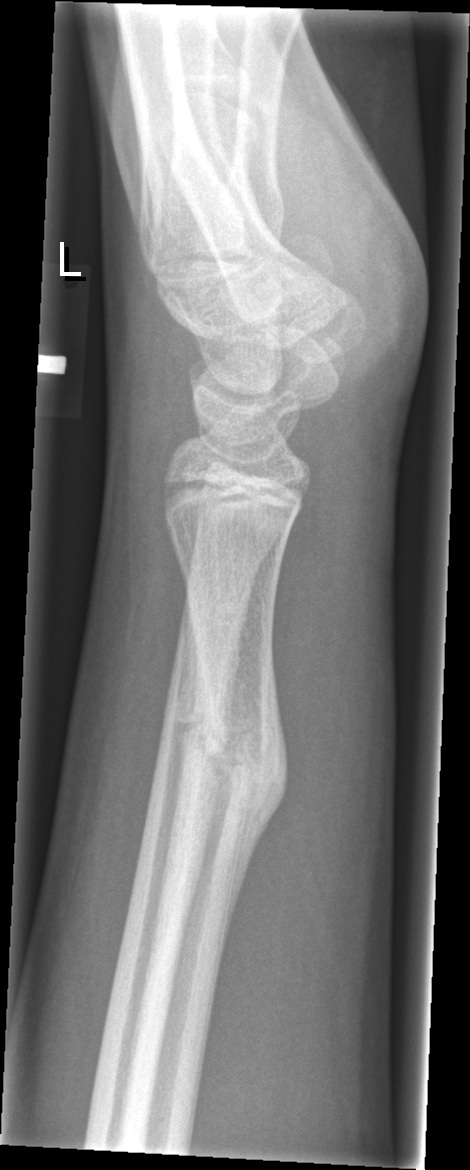 Left wrist plain film | lateral projection —
* AO code 22r-D/5.1; 23u-M/2.1.
* Fx: [x1=173, y1=677, x2=294, y2=843].
* Periosteal reaction — [x1=220, y1=633, x2=291, y2=963].